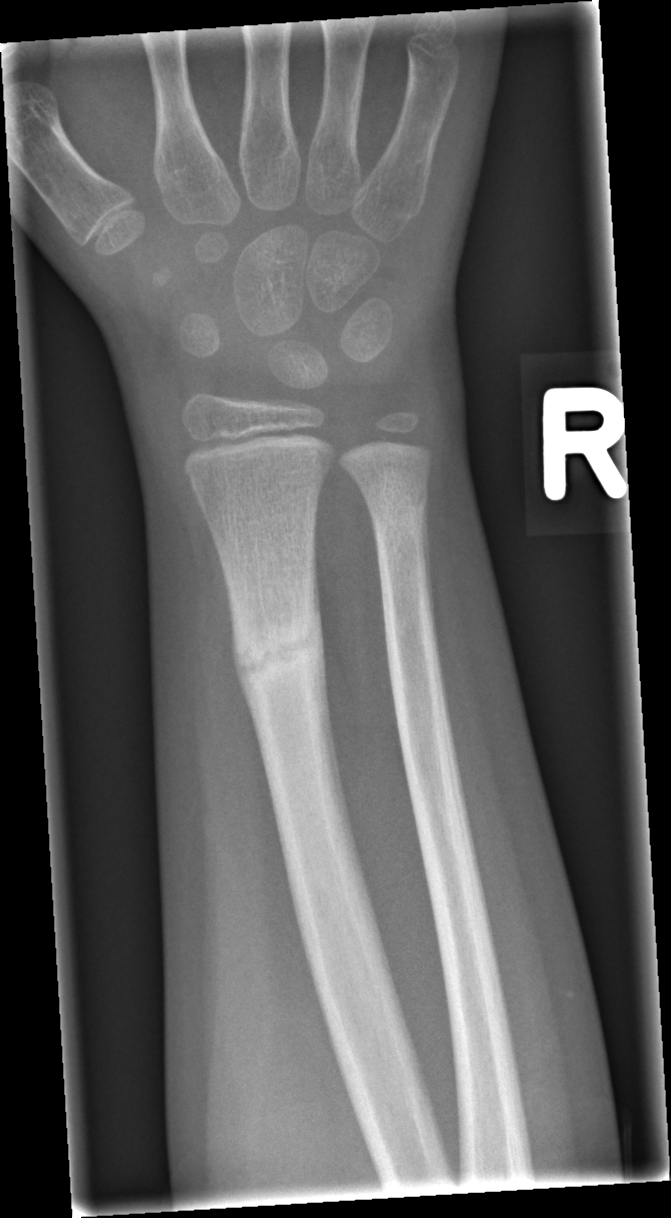 Posteroanterior · R wrist X-ray · 7.4-year-old boy —
• Boxes as x1,y1,x2,y2 (top-left / bottom-right, pixel units).
• Bone fractures — 228,606,326,693 | 370,495,432,552.